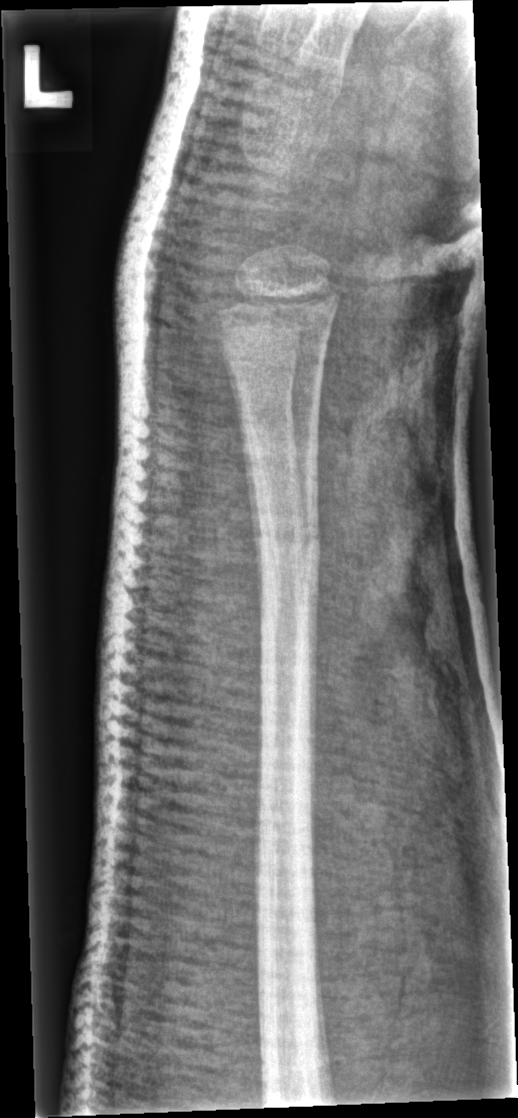

Lt pediatric wrist radiograph | lat | imaged through cast:
FINDINGS: (boxes as x1,y1,x2,y2 (top-left / bottom-right, pixel units)) One Fx at (247, 504, 324, 570).